R plain radiograph of the wrist; PA/AP projection; Siemens.

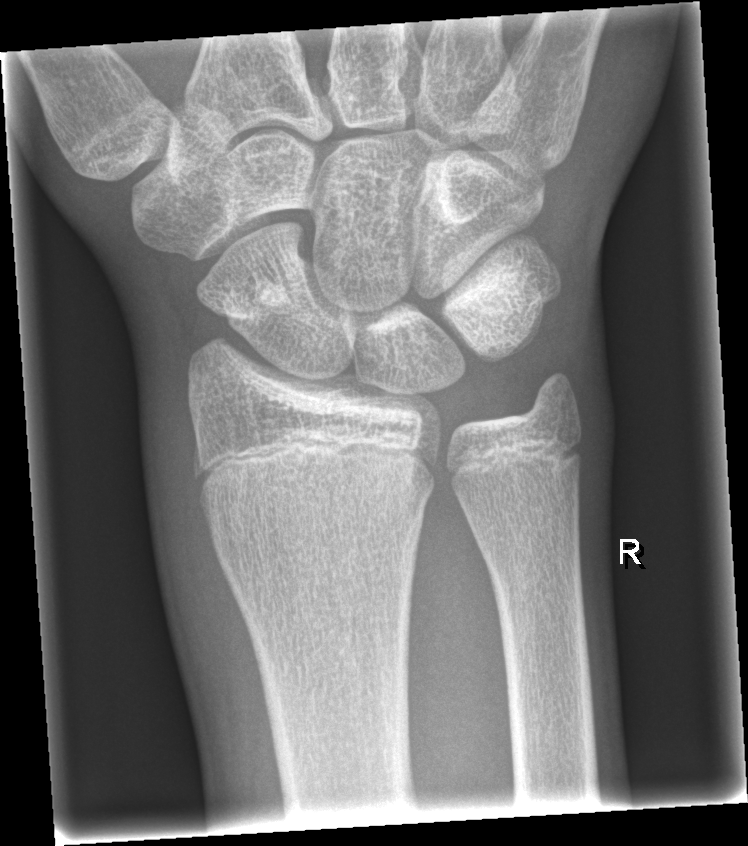
• Fracture: present but not clearly seen in this view.